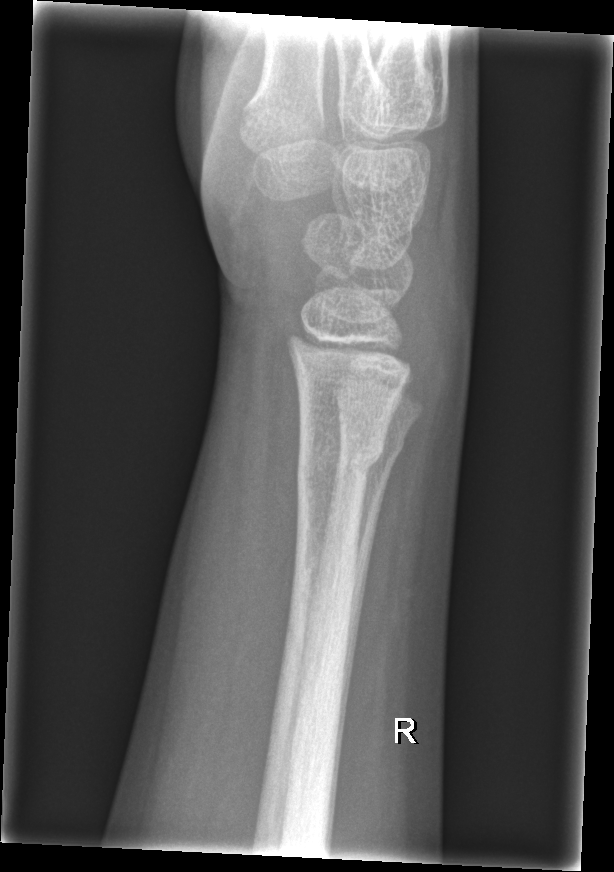 Right wrist plain radiograph of the wrist; lateral view; age 8 y, male; index exam; 614 by 872 pixels
• Fx — 292,422,388,502
  335,426,408,476.